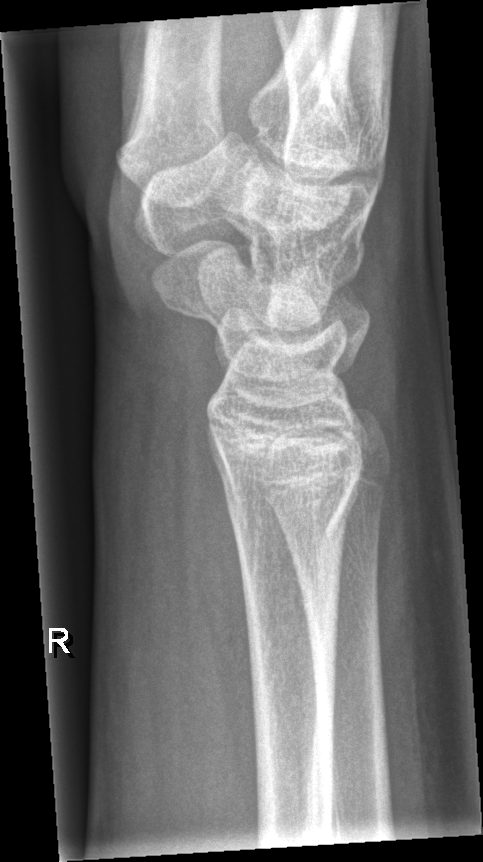

R wrist X-ray | lat view
Fracture = (222, 464, 368, 565)
Pronator sign = (191, 436, 261, 765)
AO code = 23r-M/2.1